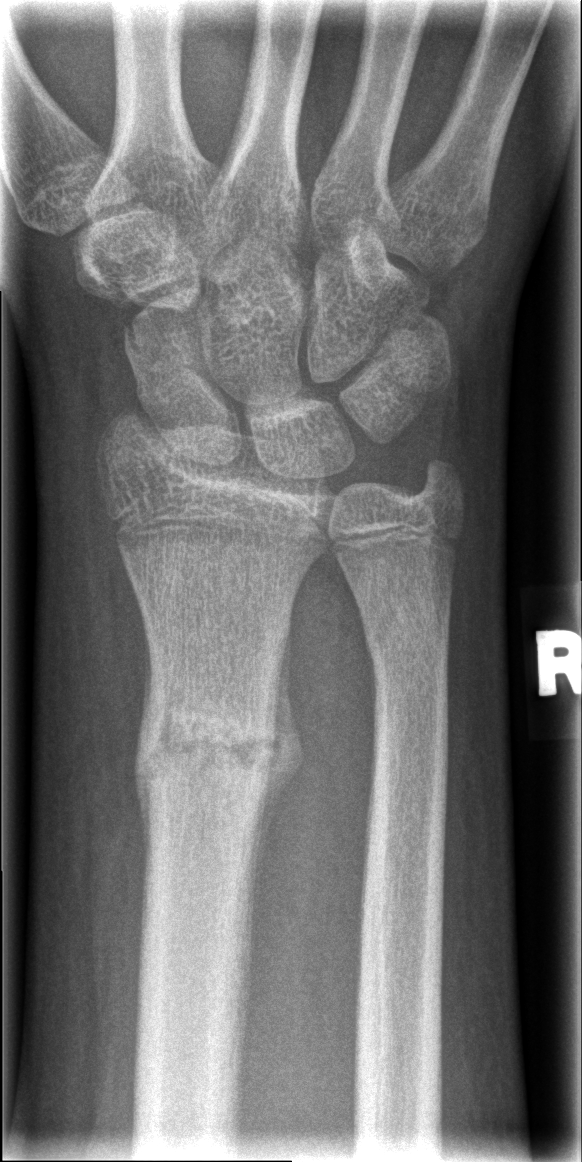

Rt pediatric wrist radiograph; AP projection; 582 x 1162 px:
  fracture: 2 @ [137, 692, 283, 833]; [356, 595, 455, 674]
  osteopenia: present
  ao: 23r-M/3.1; 23u-M/2.1
  periostealreaction: [251, 609, 305, 892], [133, 608, 162, 896], [366, 636, 377, 742]